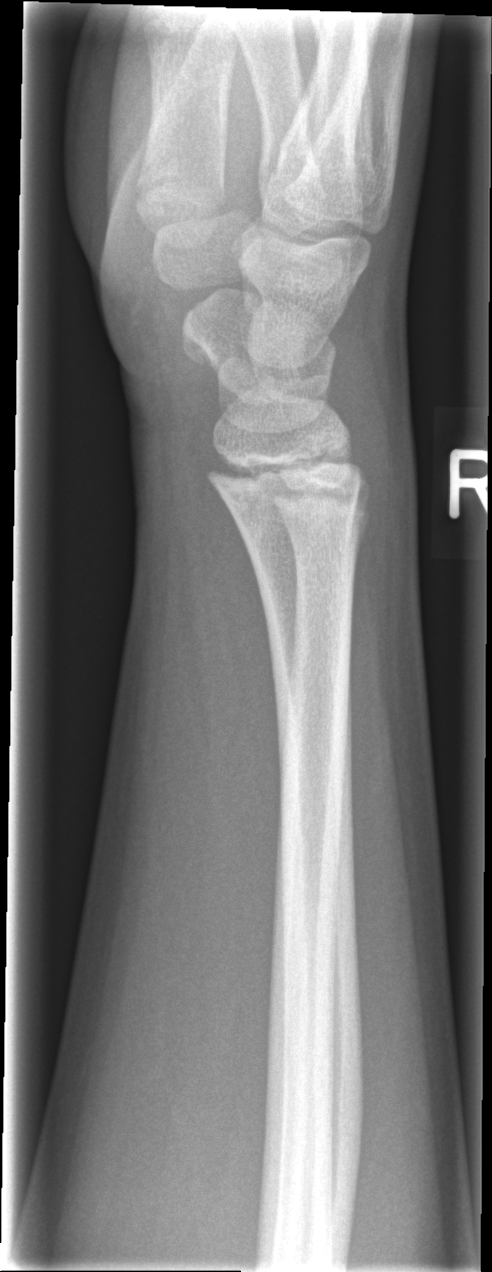
Lat, right plain radiograph of the wrist, initial study, image width 70.8 mm, 492 x 1272 px.
No fracture bounding box.